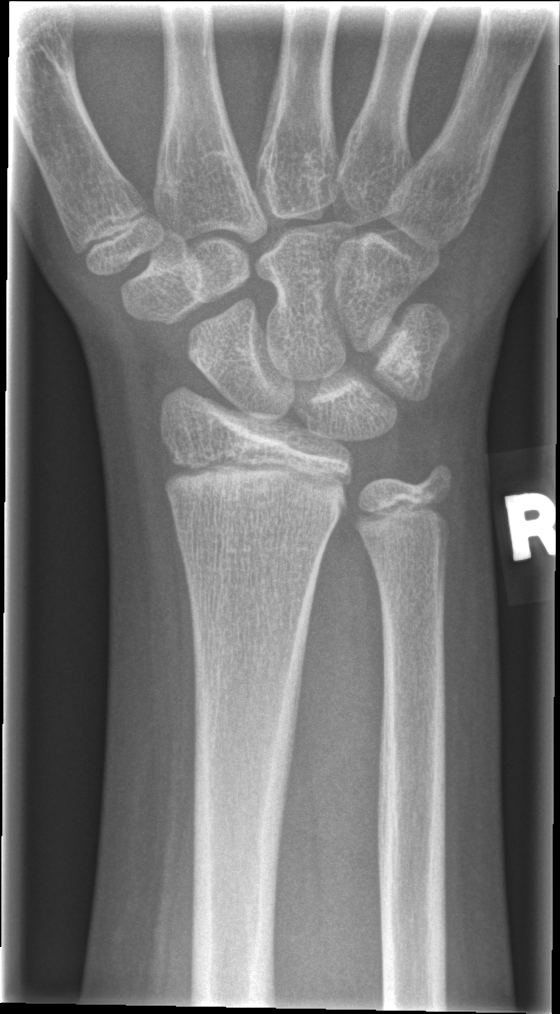

R plain radiograph of the wrist; PA/AP view; male, 11.9 yo; detector: Siemens; 560x1014.
No fracture labeled.